Posteroanterior view · right wrist X-ray —

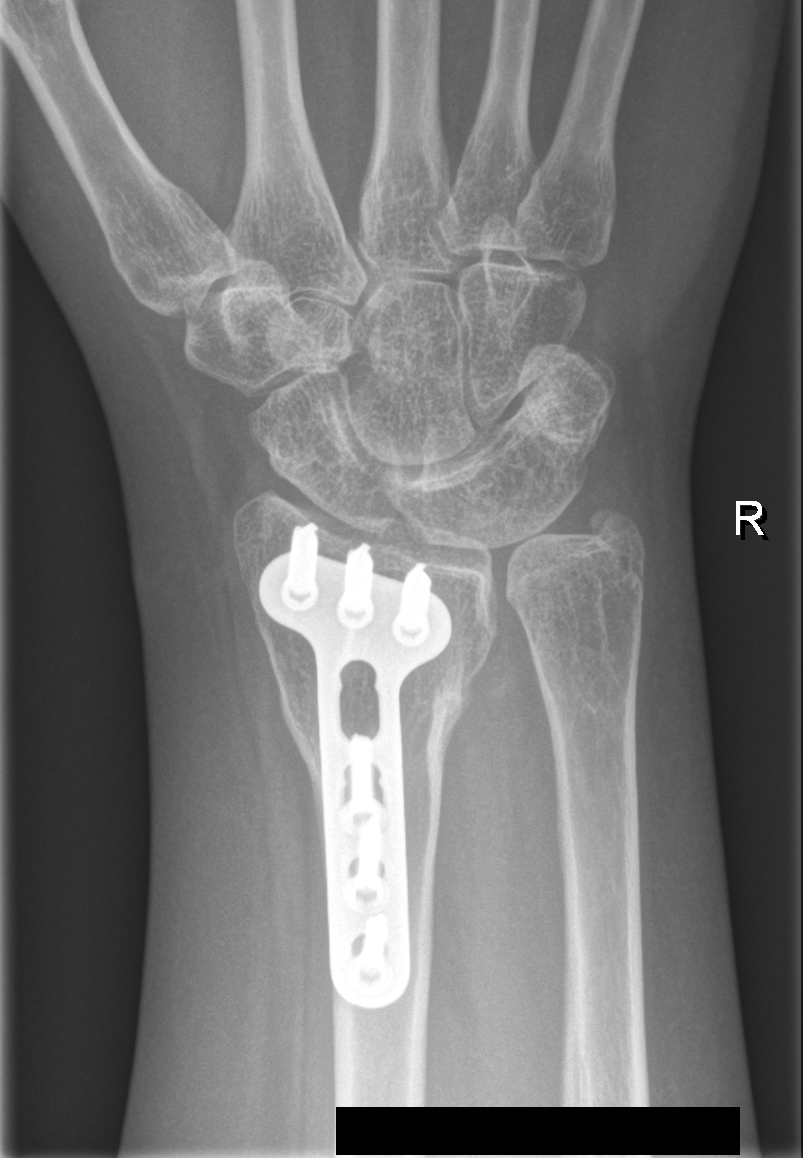

- Metallic implant: (263, 554, 450, 1006).
- Fx: (277, 624, 497, 779) (573, 494, 650, 558).
- AO code 23r-M/3.1; 23u-E/7.